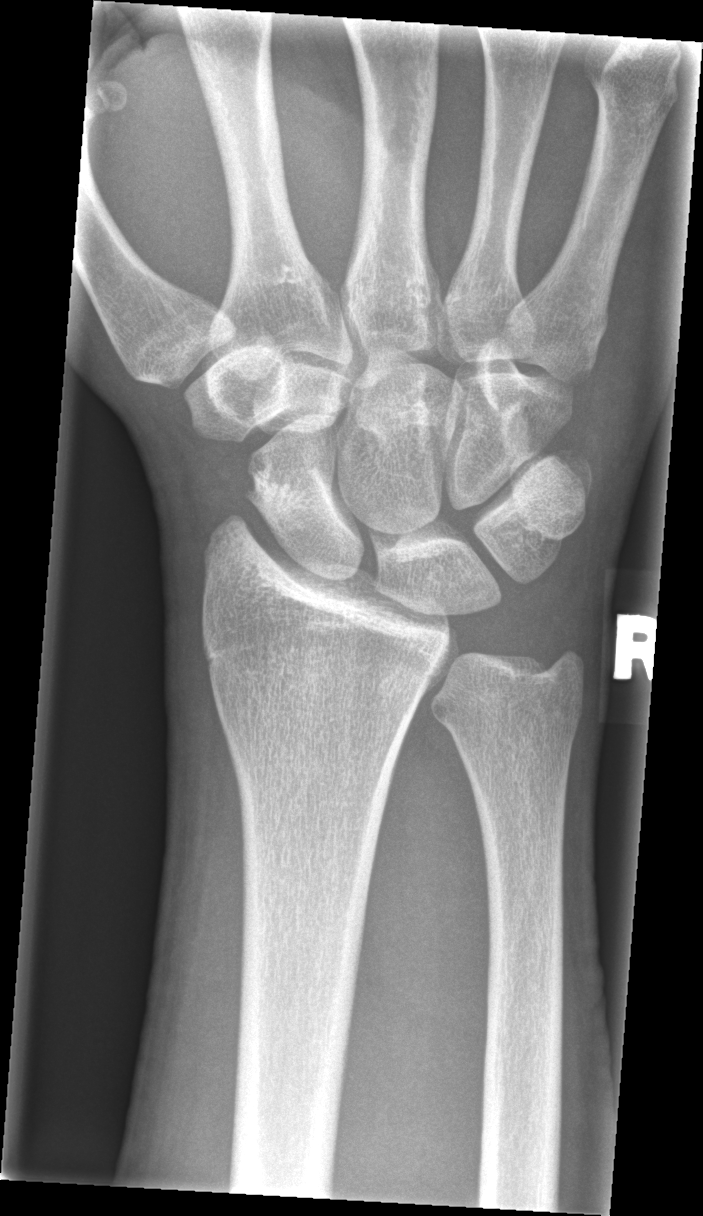

R wrist plain film, posteroanterior projection, age 17.5 y, boy
No Fx annotated. Osseous anomaly: (241, 466, 338, 513).